Lat · L wrist X-ray · male, 12.3 yo —

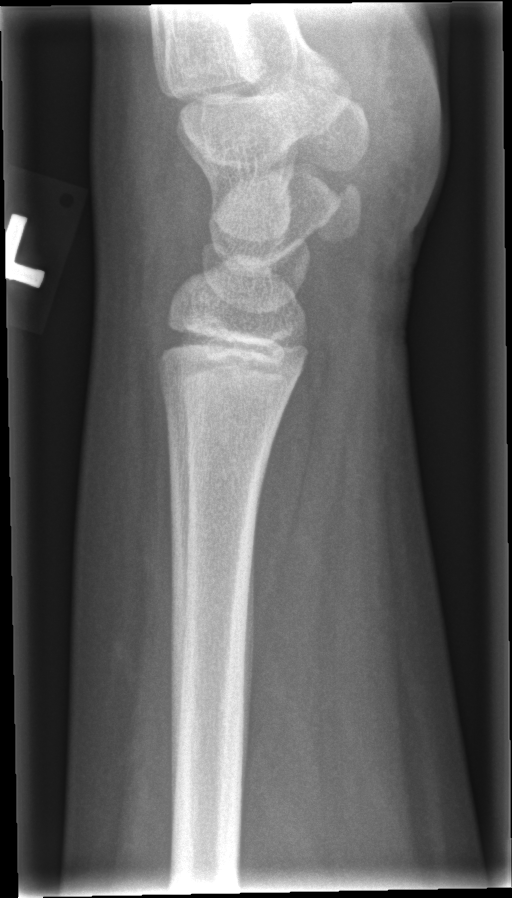

Q: Fracture present?
A: No fracture annotation